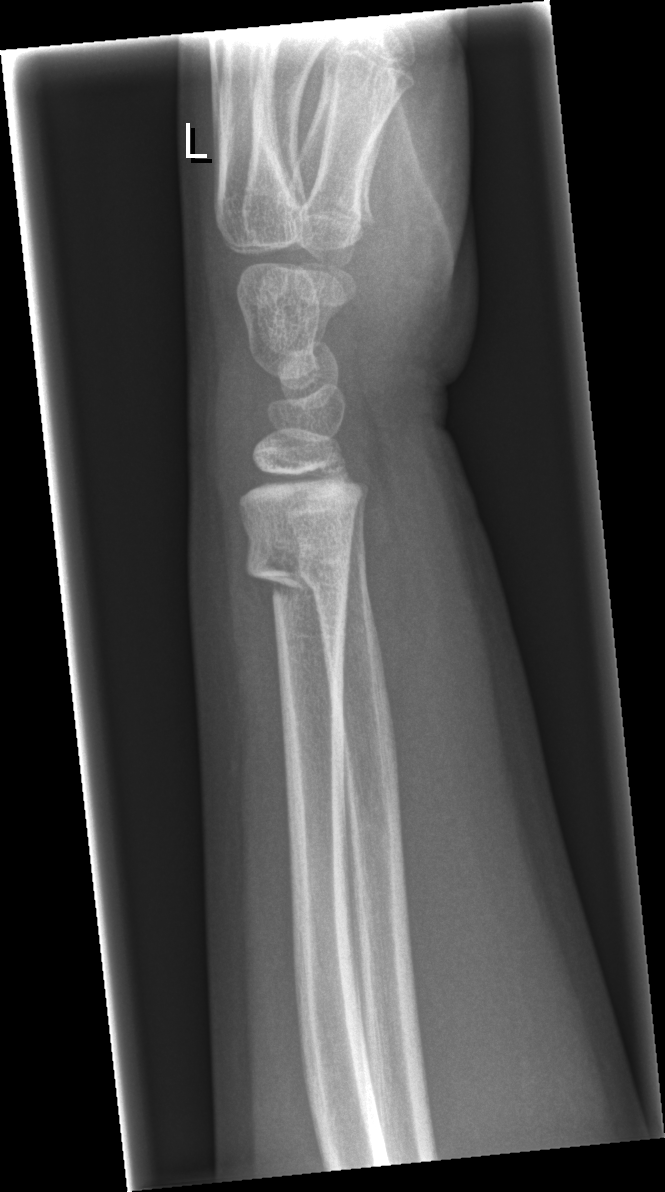

Lt wrist plain film | 7.3-year-old male —
Q: Locate any fractures.
A: Fx — bbox(239, 531, 354, 612), bbox(294, 538, 374, 604)
Q: Is there soft-tissue abnormality?
A: Soft-tissue finding — bbox(183, 331, 271, 528)